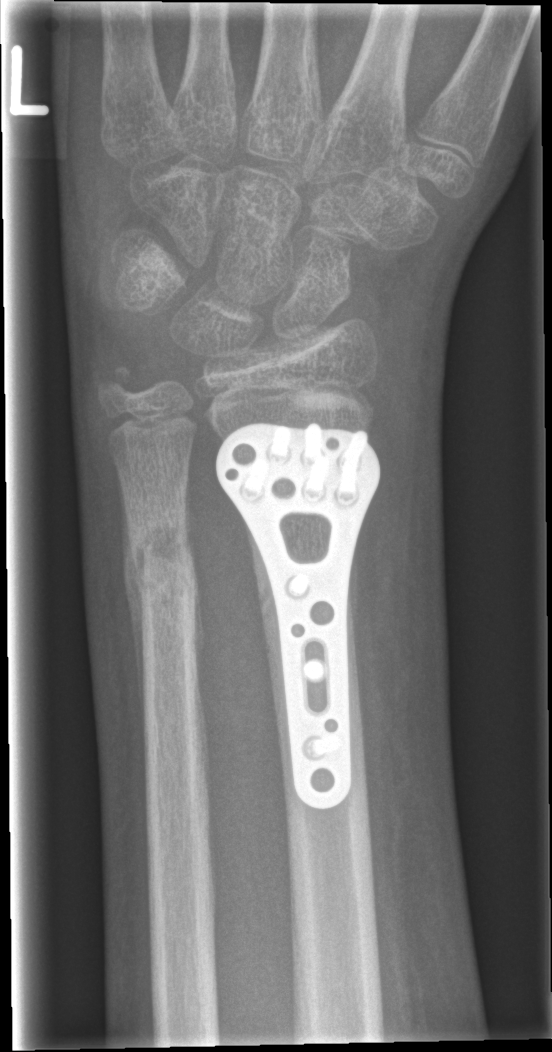

Frontal view; L wrist X-ray; female, 9.5 yo; follow-up study —
Coordinates are [x1, y1, x2, y2] in image pixels.
Fractures — [119, 514, 201, 607]; [88, 359, 144, 412].
AO/OTA classification: 23-M/3.1; 23u-E/7.
Periosteal thickening: [117, 469, 145, 749], [194, 579, 206, 693], [184, 472, 195, 565].
Metal: [214, 420, 385, 812].